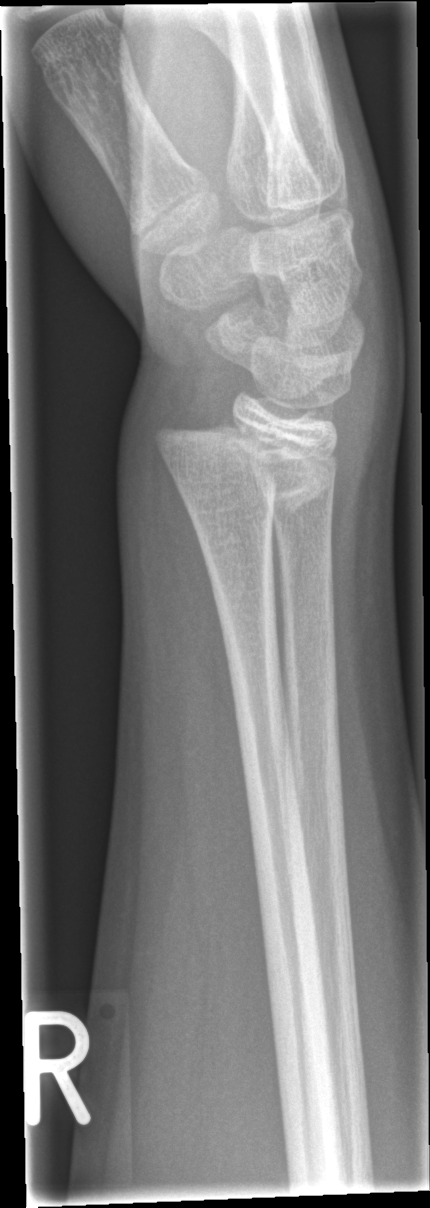 Right plain radiograph of the wrist · lateral projection · pediatric patient (male, age 11.3):
One bone fracture at (154, 416, 345, 511).